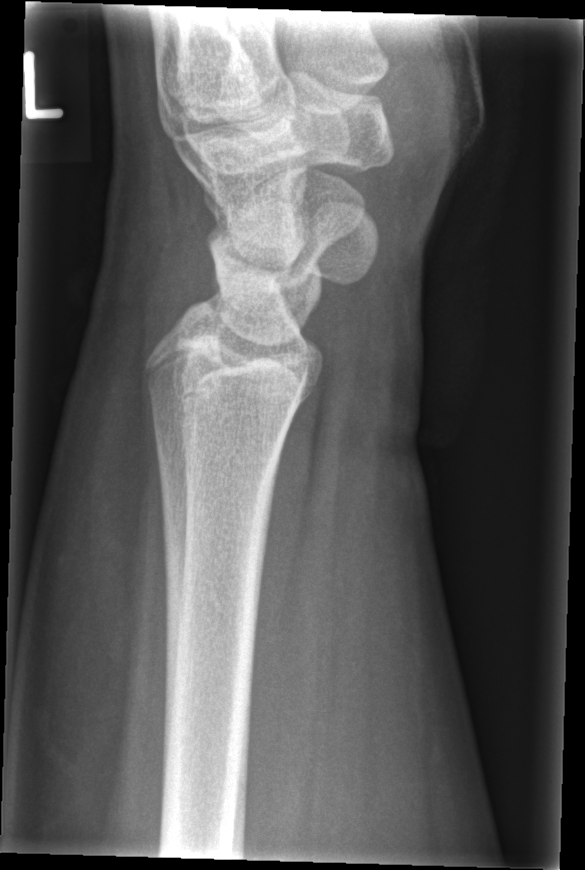 Lt pediatric wrist radiograph | lat | pediatric patient (girl, age 15.5) | Siemens | 84.2 mm image width | 585x870
fracture: none labeled